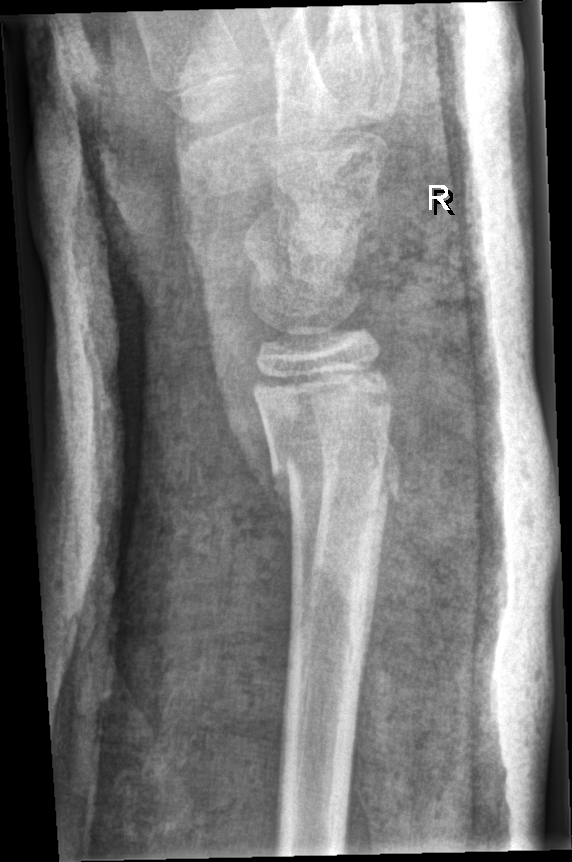 Right wrist XR; lateral view; 11.9y M; imaged through cast —
Fracture classified AO/OTA 23r-M/3.1; 23u-E/7. Bone fracture identified at [267, 430, 403, 511].